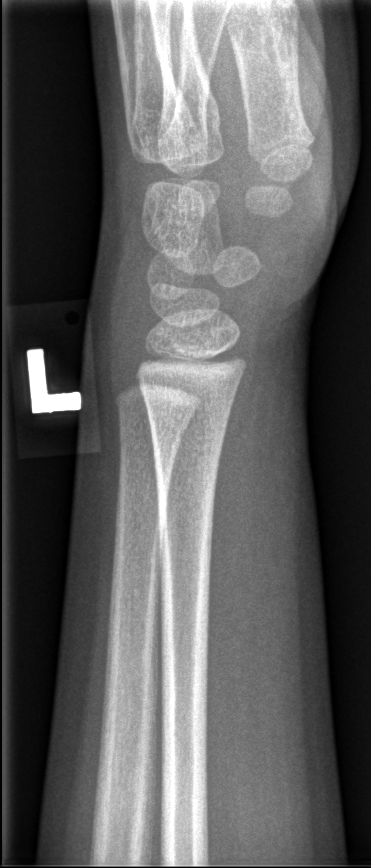 Lt wrist XR | lateral projection | age 5.4 y, female | presentation radiograph | image size 371x868:
fracture: none labeled